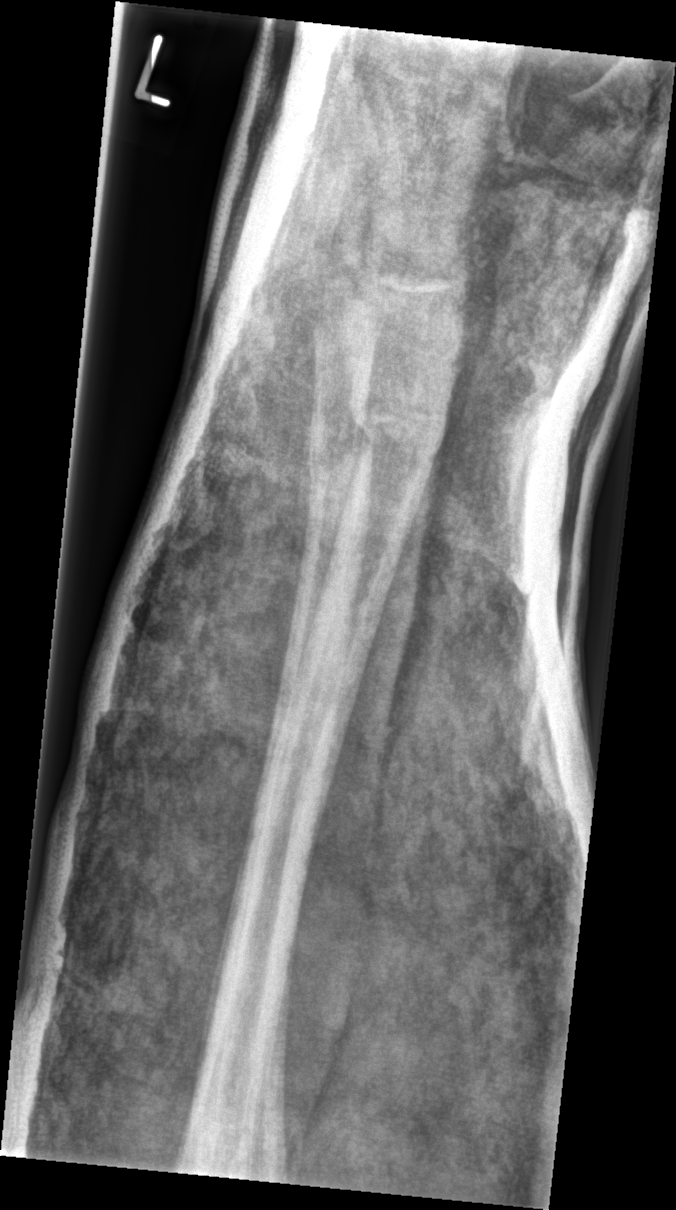 Left wrist plain film; lat view; 8.1-year-old male; in cast; 676 by 1210 pixels —
Bone fracture = (left=344, top=384, right=448, bottom=466) (left=298, top=437, right=376, bottom=493)